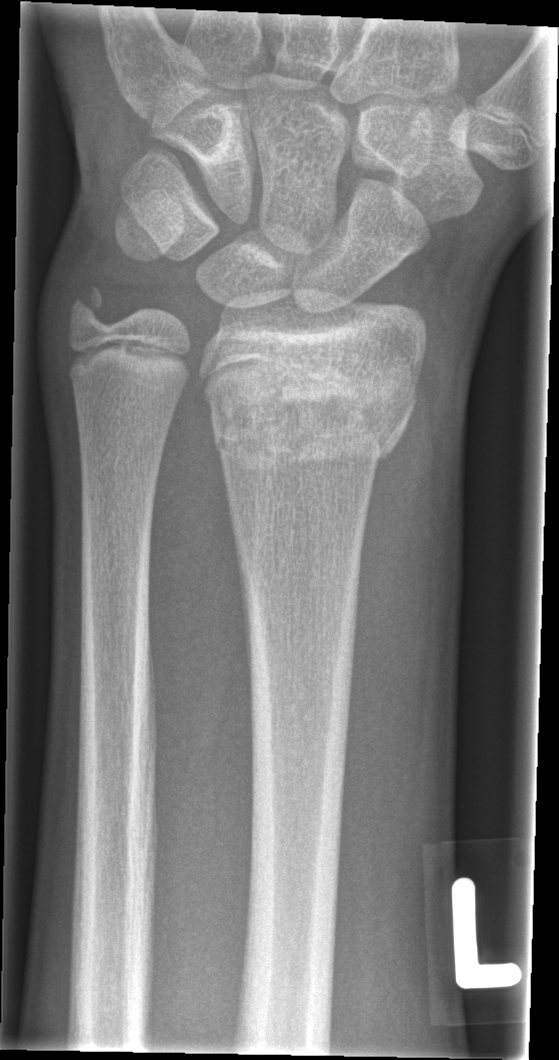

PA projection; Lt wrist X-ray; 13.6y M:
{"_coords": "coordinates are [x1, y1, x2, y2] in image pixels", "fracture": "2 @ (206, 356, 419, 477) (62, 279, 117, 339)"}